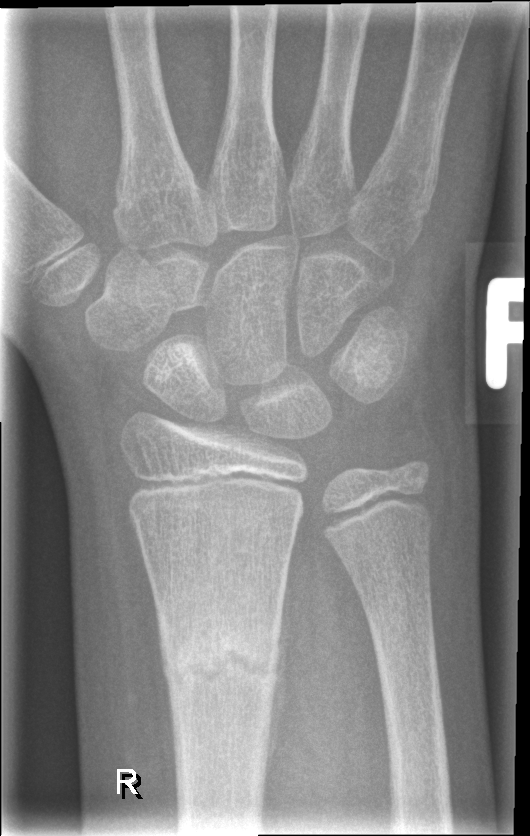

PA/AP projection, right pediatric wrist radiograph, 13.3y M, follow-up study, detector: Siemens.
AO classification: 23r-M/3.1
periosteal thickening: (left=264, top=560, right=294, bottom=789)
osteopenia: present
bone fracture: (left=159, top=619, right=288, bottom=698)